Left plain radiograph of the wrist | AP projection | age 8.6 y, female | index exam — 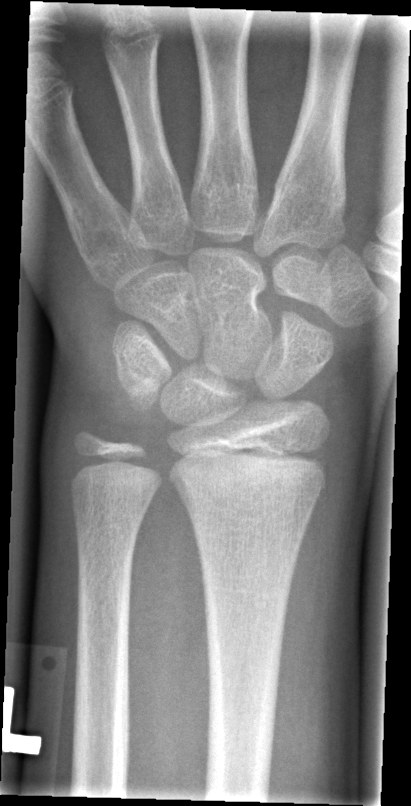

Fracture: present but not clearly seen in this view.